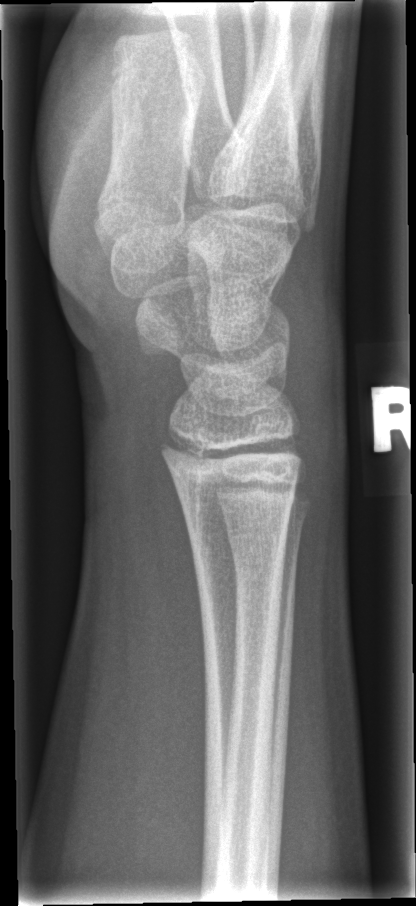

Right wrist radiograph; lateral view; male, 10.3 yo; image width 59.9 mm.
FINDINGS — No fracture bounding box.